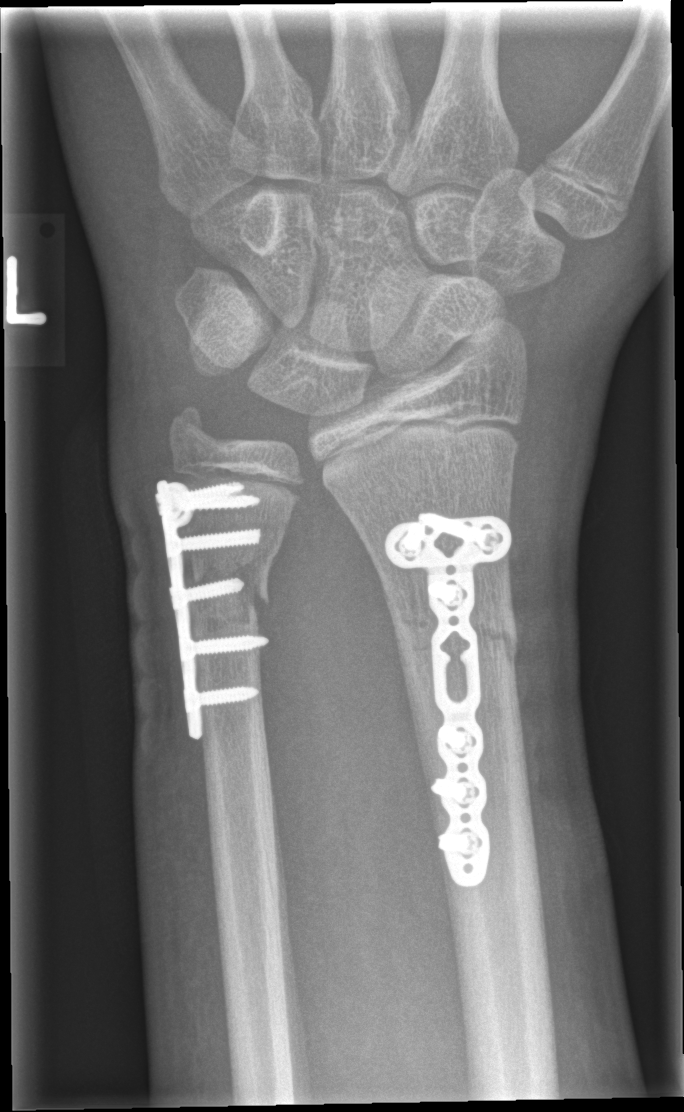 Frontal view · left pediatric wrist radiograph · age 14.5 y, boy · 684 x 1112 px:
Fx: [391, 589, 523, 667], [190, 532, 273, 627], [164, 398, 229, 459].
Hardware: [385, 513, 512, 884]; [156, 481, 262, 735].
AO code 23-M/3.1; 23u-E/7.